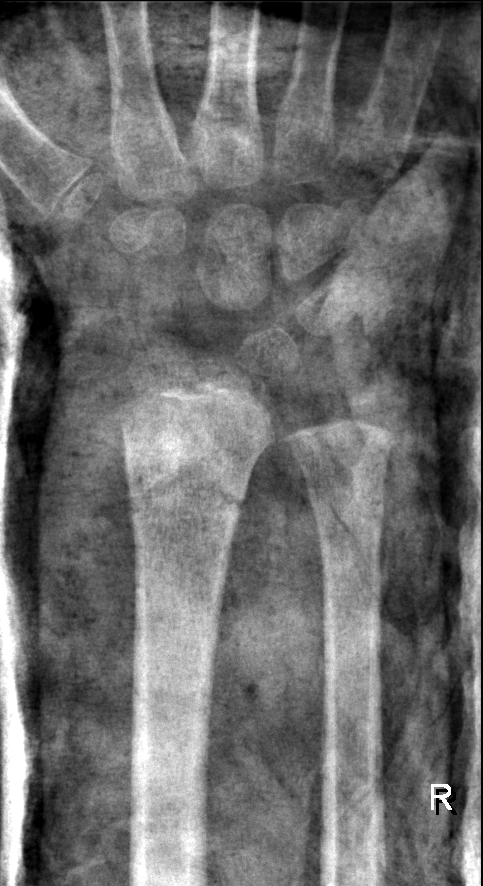

Posteroanterior projection, right pediatric wrist radiograph, 7.7y M, cast present, 483x886
• Pixel coordinates, top-left origin, xyxy.
• Bone fracture: (118, 469, 246, 527), (302, 481, 389, 558).